Lat; left wrist X-ray; 11.9-year-old boy; follow-up; cast in situ; Siemens; 586x1128 — 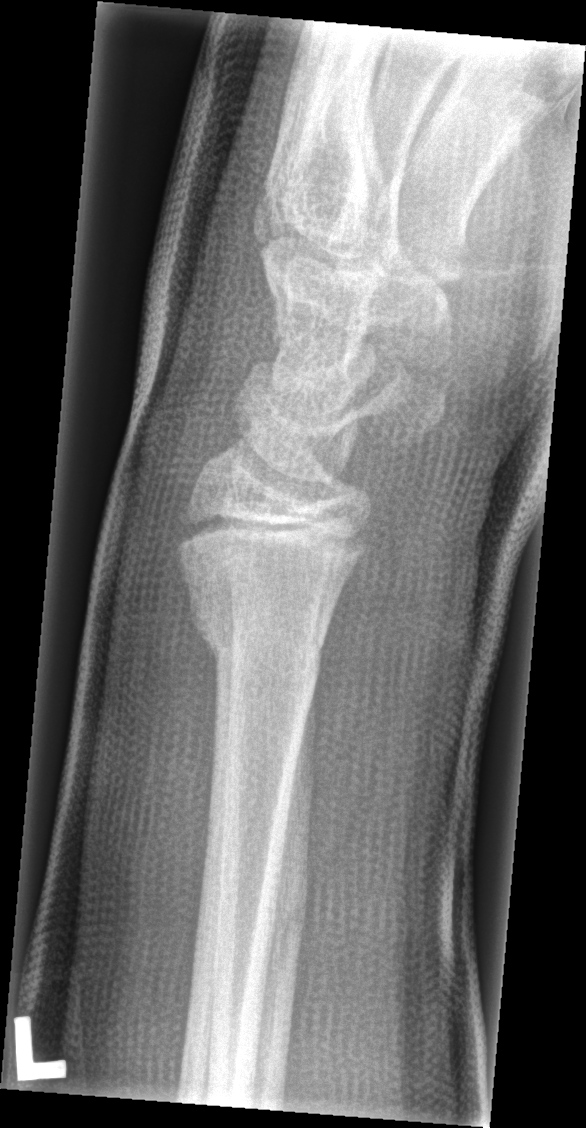 FINDINGS: Fx — (184, 585, 335, 689). AO code 23r-M/3.1.